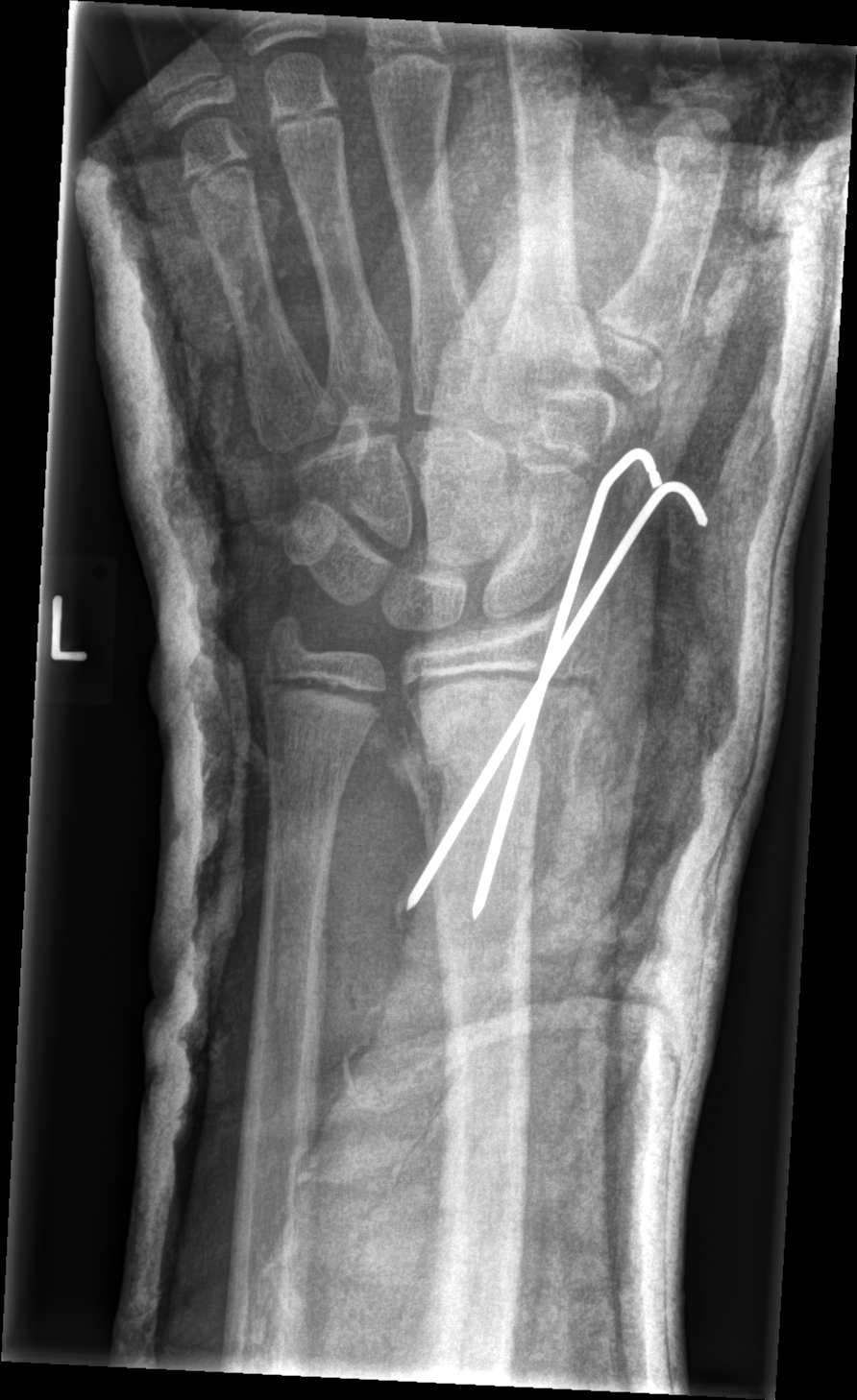

Frontal projection · Lt wrist XR · age 13.7 y, male.
Bone fracture = 401,724,581,809
AO code = 23r-E/2.1; 23u-E/7
Metal = 403,446,710,924